Rt plain radiograph of the wrist | AP projection | subsequent exam: 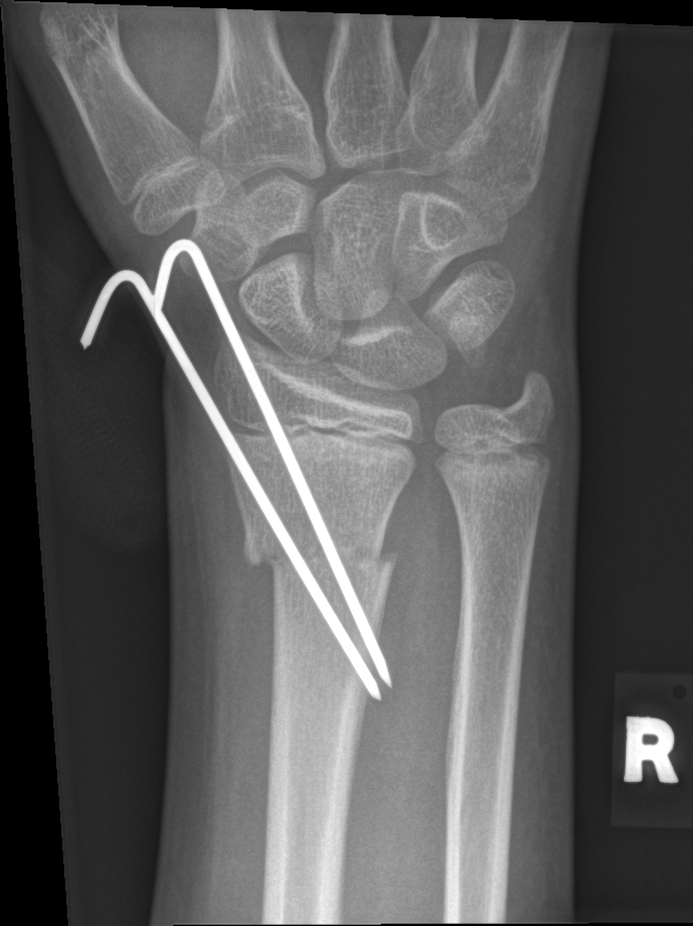
FINDINGS — (bounding boxes in image-pixel xyxy) AO code 23r-M/3.1; 23u-E/1. Metallic hardware: (79, 236, 417, 724). One Fx at (240, 521, 401, 581).